Right wrist radiograph, PA/AP view, 14.5-year-old boy, 111.6 mm image width. 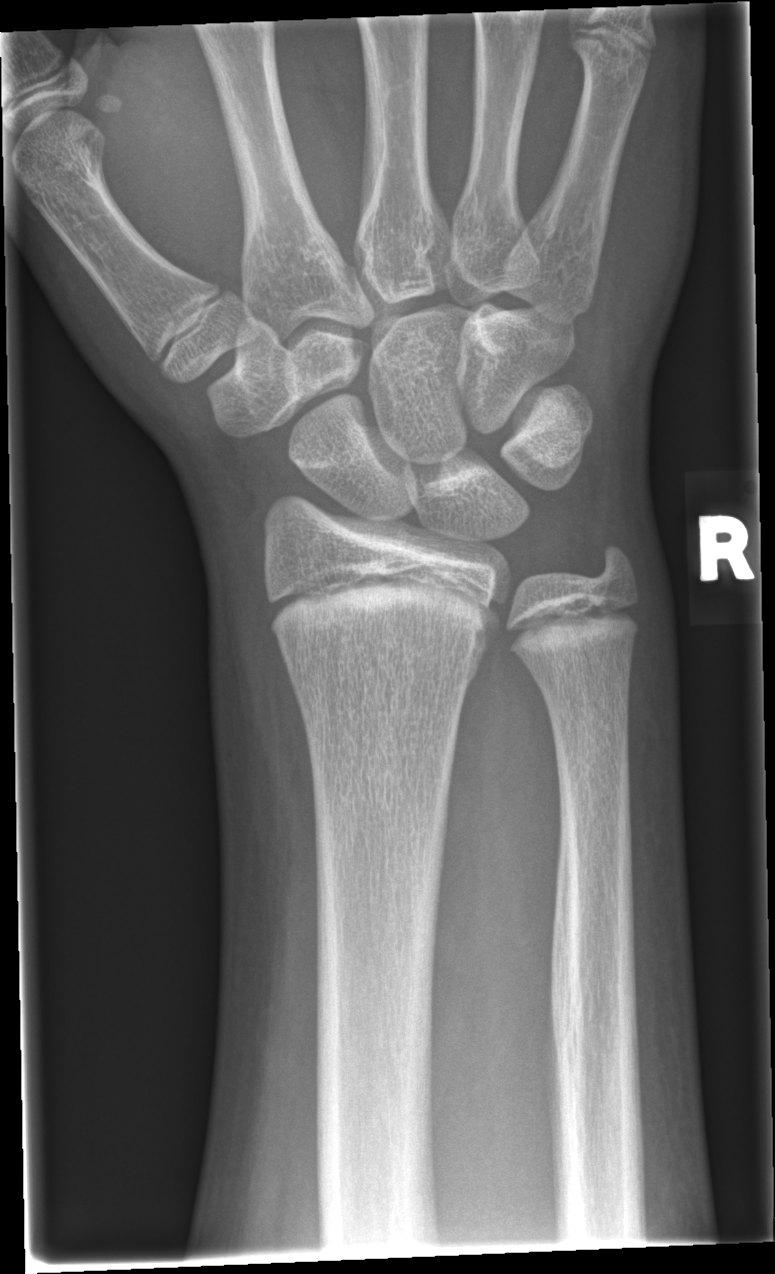
Coordinates are [x1, y1, x2, y2] in image pixels. Periosteal thickening identified at [465, 608, 499, 687]. Fracture identified at [267, 604, 500, 695]. AO code 23r-M/2.1.